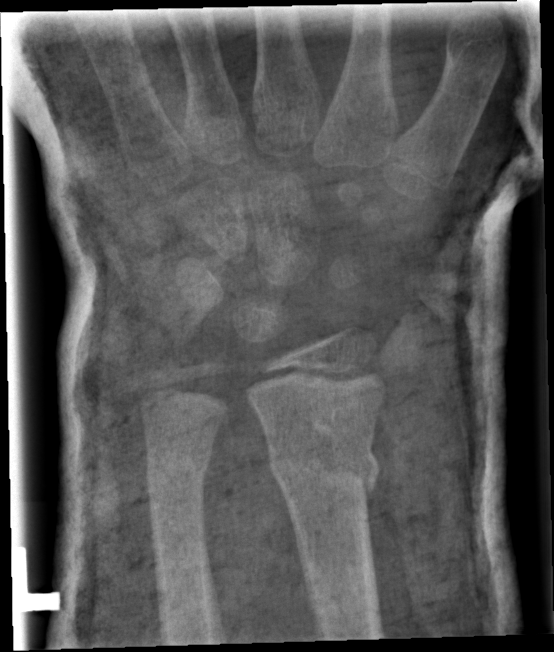

AP projection; left wrist X-ray; female, 7.3 yo; cast present; detector: Siemens —
AO/OTA classification: 23r-M/3.1; 23u-M/2.1. Fracture identified at <267,441>-<382,500>, <142,443>-<216,490>.